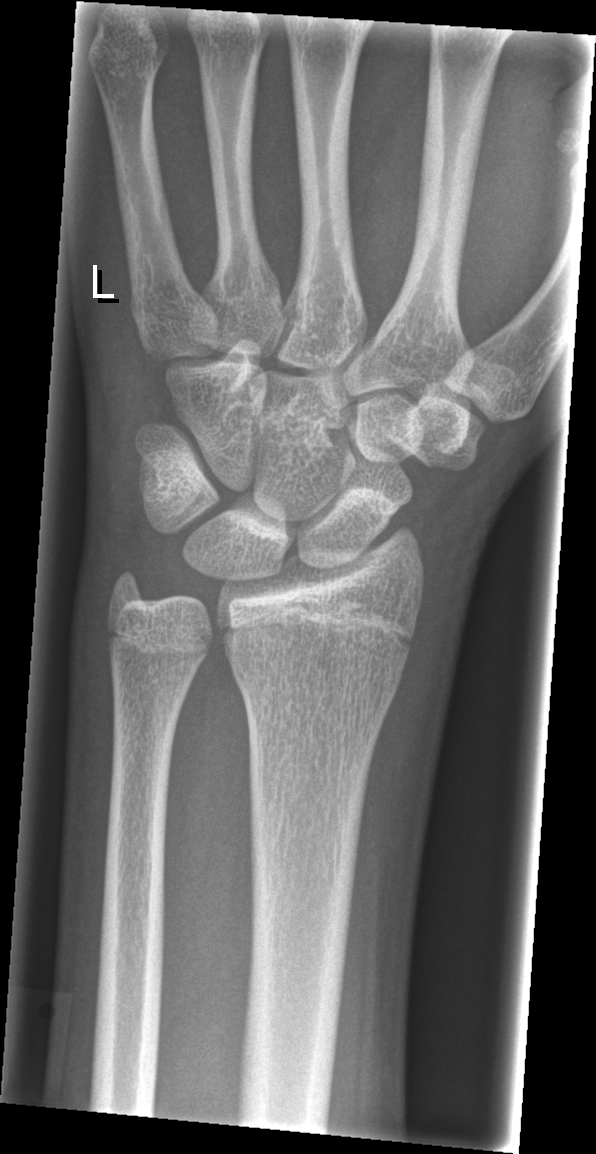 Left wrist radiograph | posteroanterior | 15.6y F:
Fx: none.